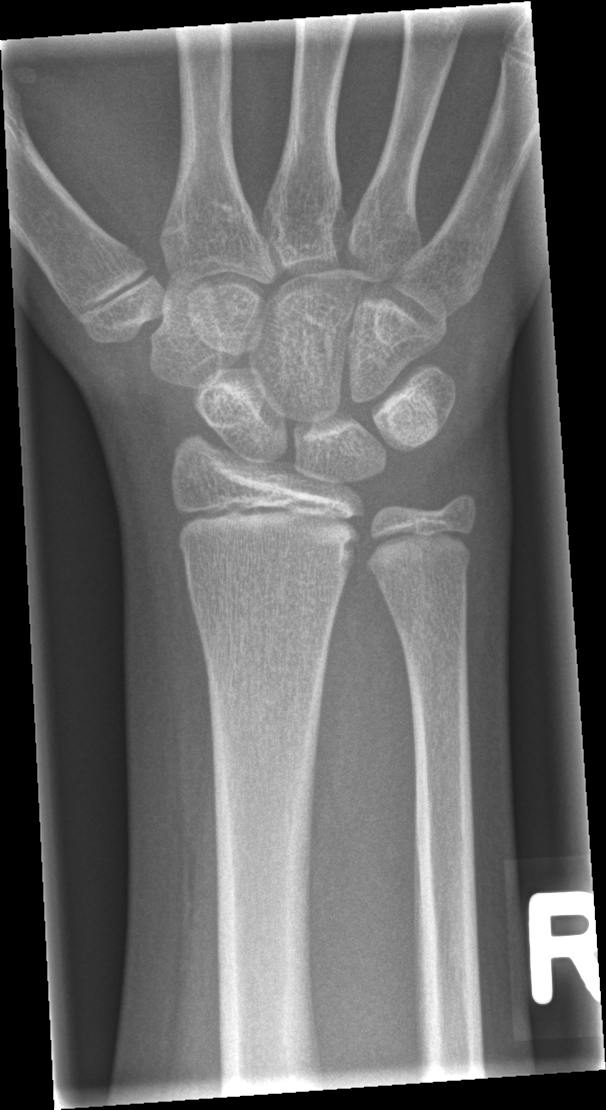
PA/AP, right wrist XR, age 10.8 y, female, index exam, acquired on Siemens:
bone fracture = none labeled